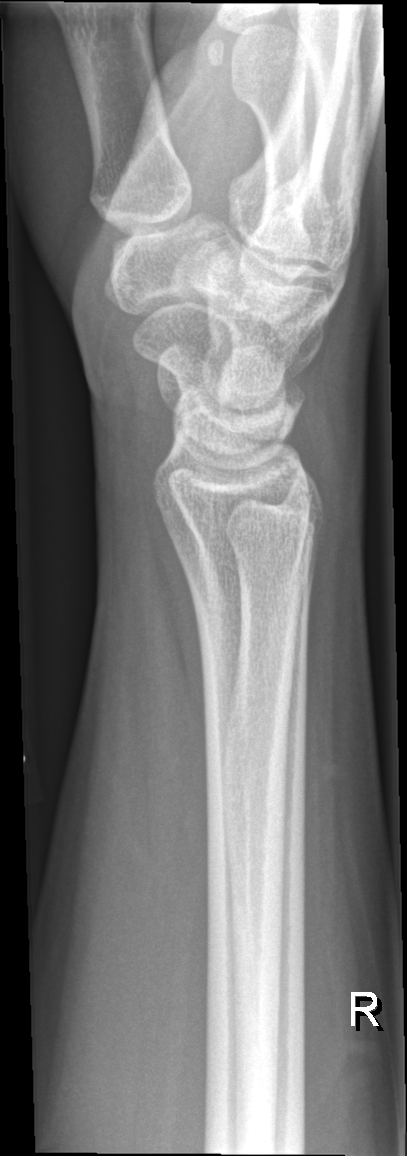

Lat projection, Rt plain radiograph of the wrist, 16-year-old girl, image width 58.6 mm
Findings: No Fx annotated.